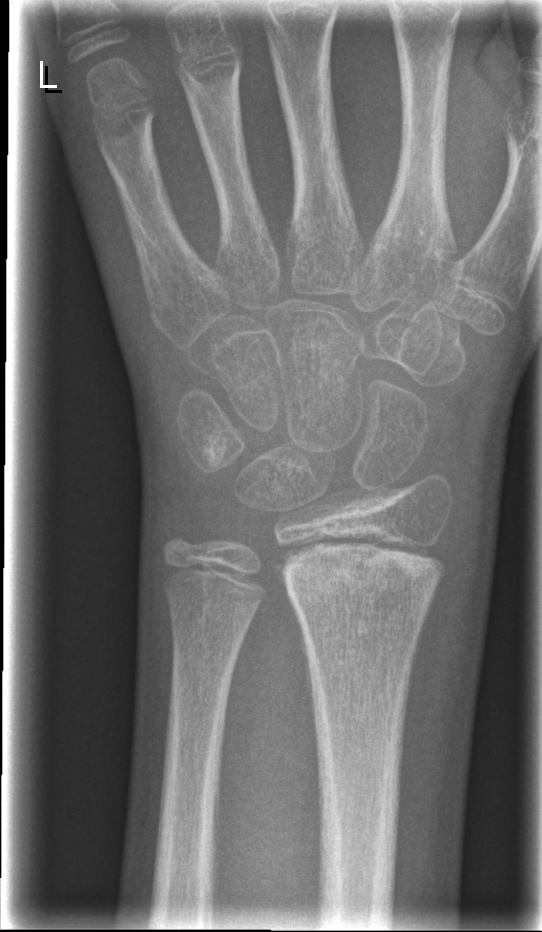
AP view · left wrist plain film · age 10.8 y, male · follow-up study · image width 78.0 mm —
osteopenia = present
Fx = 270 532 451 605
AO classification = 23r-E/1